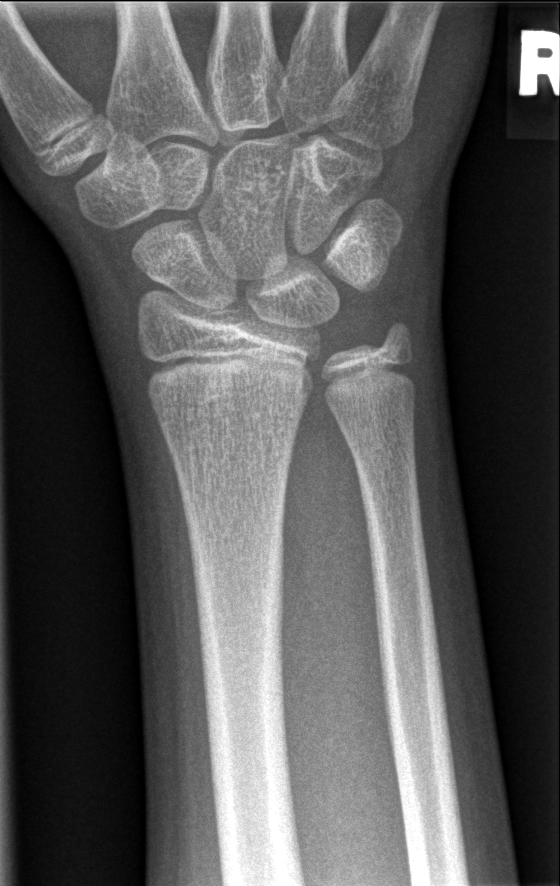
Frontal view | right wrist XR | initial study
{"fracture": "none labeled"}